AP projection | left wrist XR | acquired on Siemens:

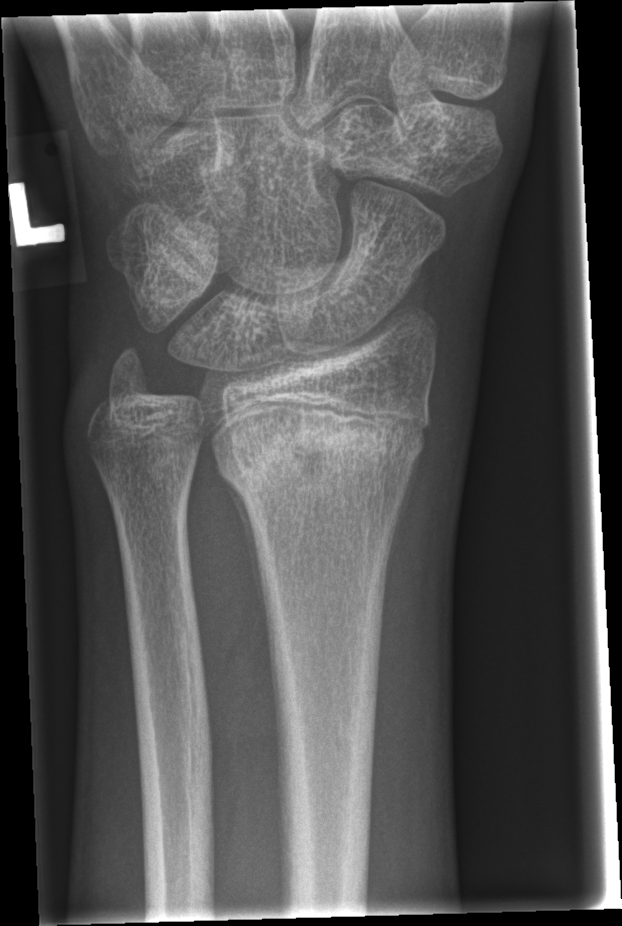
* Fracture — 204,398,433,498.
* Fracture classified AO/OTA 23r-M/3.1; 23u-E/7.
* Osteopenic.